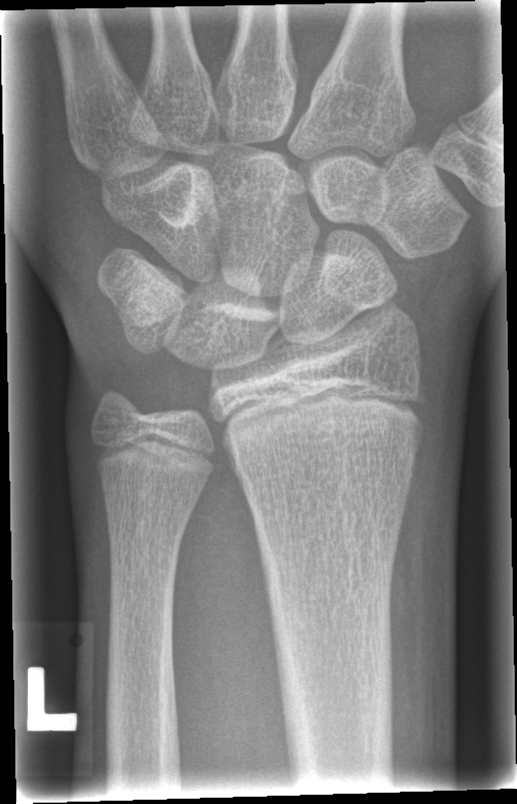
Left wrist XR | PA projection | pediatric patient (male, age 15.1) | initial study | image size 517x804.
Fx: present but not clearly seen in this view.